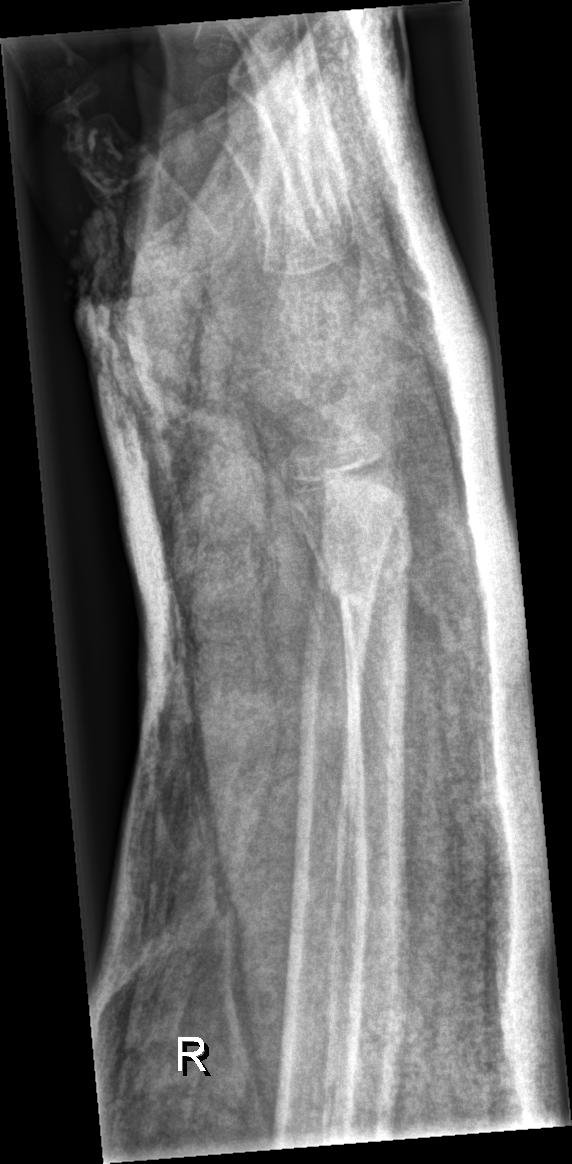 Lat view; right pediatric wrist radiograph; 7.3-year-old boy; image width 82.4 mm —
Fracture classified AO/OTA 23r-M/3.1; 23u-M/2.1.
One fracture at (left=314, top=539, right=415, bottom=604).